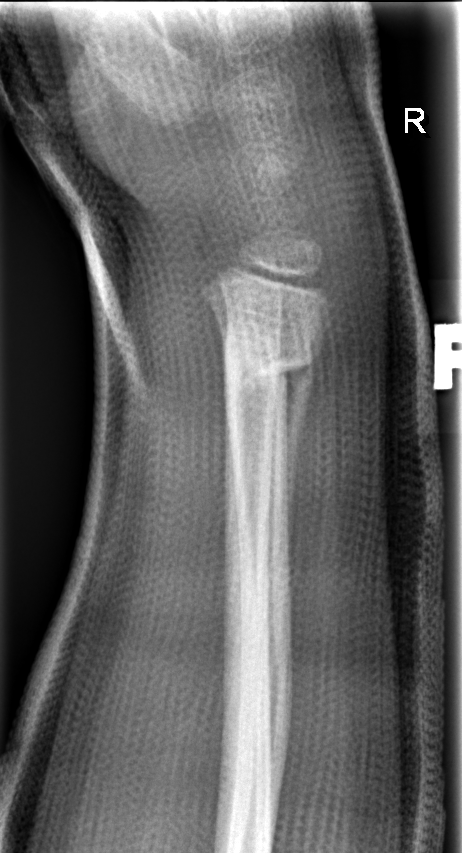 Lateral | R wrist XR | pediatric patient (male, age 5.9) | subsequent exam | imaged through cast | 462 by 853 pixels —
* Periosteal new bone identified at <278,362>-<316,566>.
* Fracture: <218,323>-<320,394>.
* AO code 23-M/2.1.